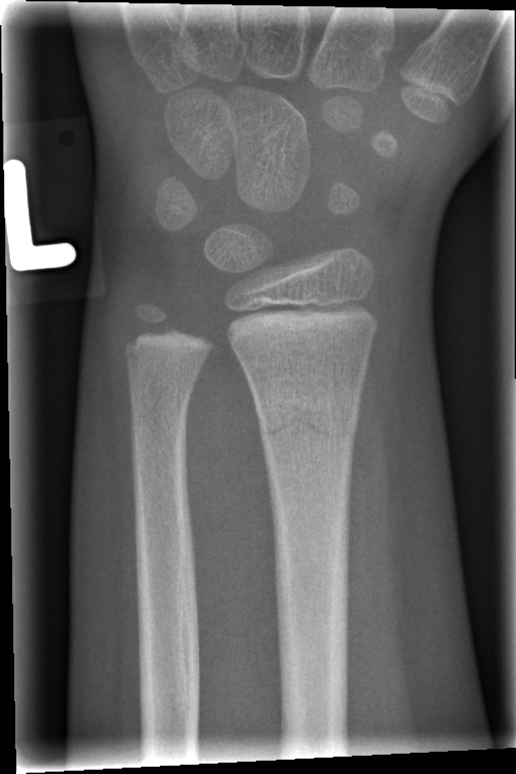
Left wrist X-ray · PA/AP · 8.6-year-old male · Siemens · 516x774.
Coordinates are [x1, y1, x2, y2] in image pixels. AO/OTA classification: 23r-M/3.1. One bone fracture at (left=253, top=401, right=362, bottom=452).